Left wrist plain radiograph of the wrist; PA:

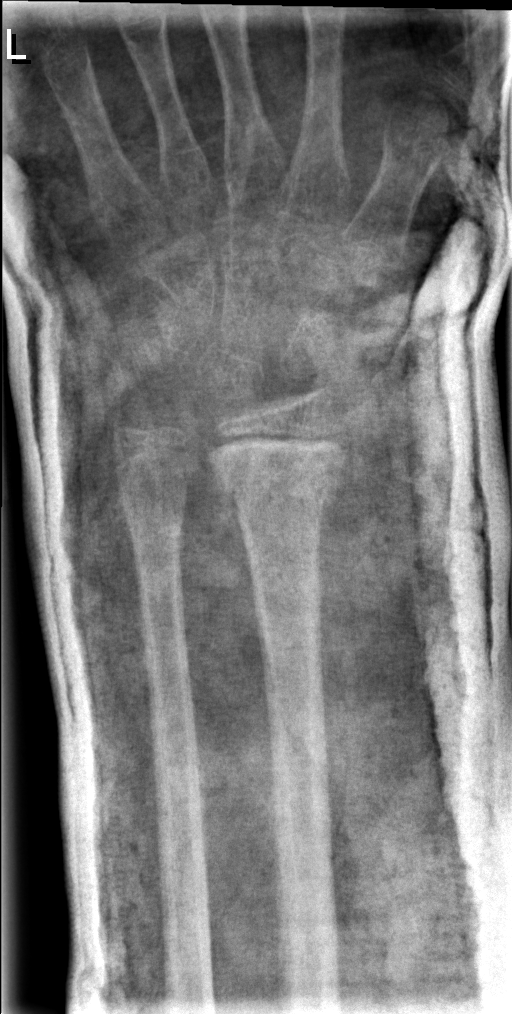 {"_coords": "pixel coordinates, top-left origin, xyxy", "ao": "23r-M/3.1; 23u-M/2.1", "fracture": "2 @ [x1=220, y1=465, x2=347, y2=523], [x1=119, y1=490, x2=193, y2=543]"}